Left wrist radiograph, lateral, 15.2y M, follow-up study, imaged through cast — 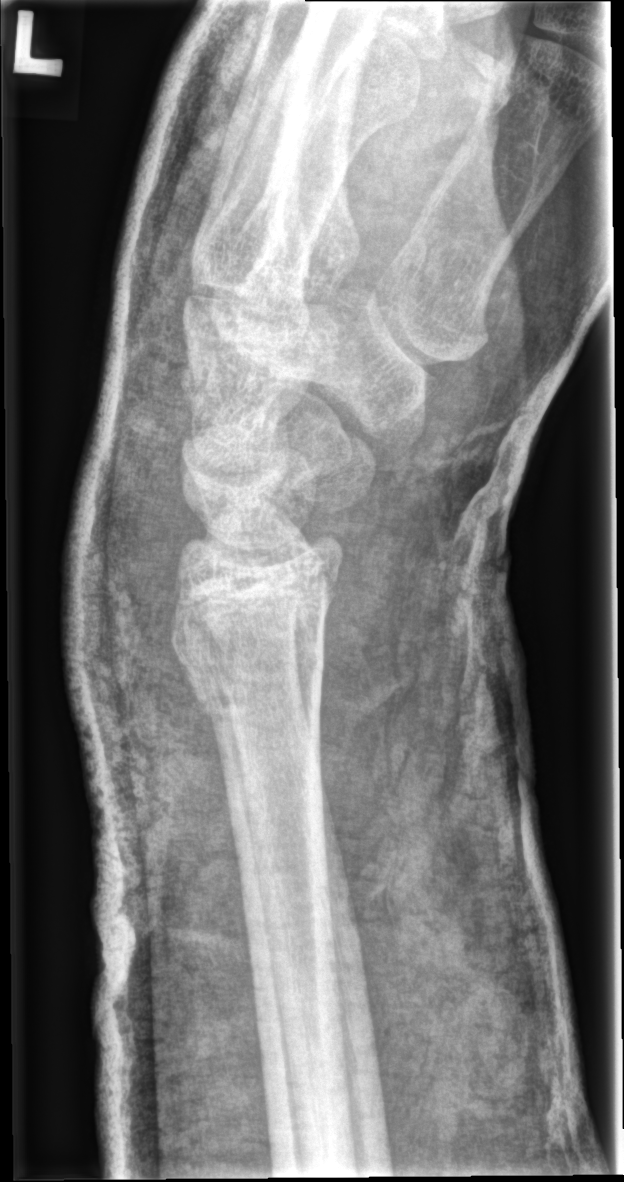

FINDINGS — AO/OTA classification: 23r-M/3.1; 23u-E/7. Fracture: (174, 612, 329, 714).